AP | right wrist radiograph | 4.3y M | initial study:
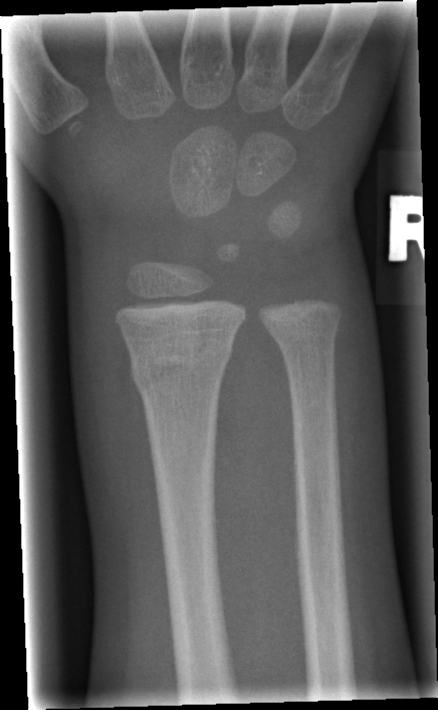 Coordinates are [x1, y1, x2, y2] in image pixels. Bone fracture identified at 126,334,237,395 | 270,330,346,368. AO code 23-M/2.1.